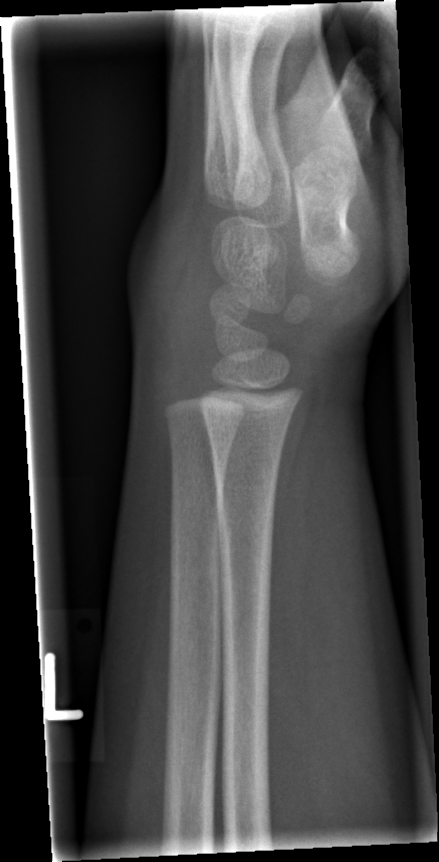
Lat view; left wrist plain film; index exam; 439x862 —
(pixel coordinates, top-left origin, xyxy)
soft-tissue swelling = [123, 191, 227, 401]
bone fracture = none labeled